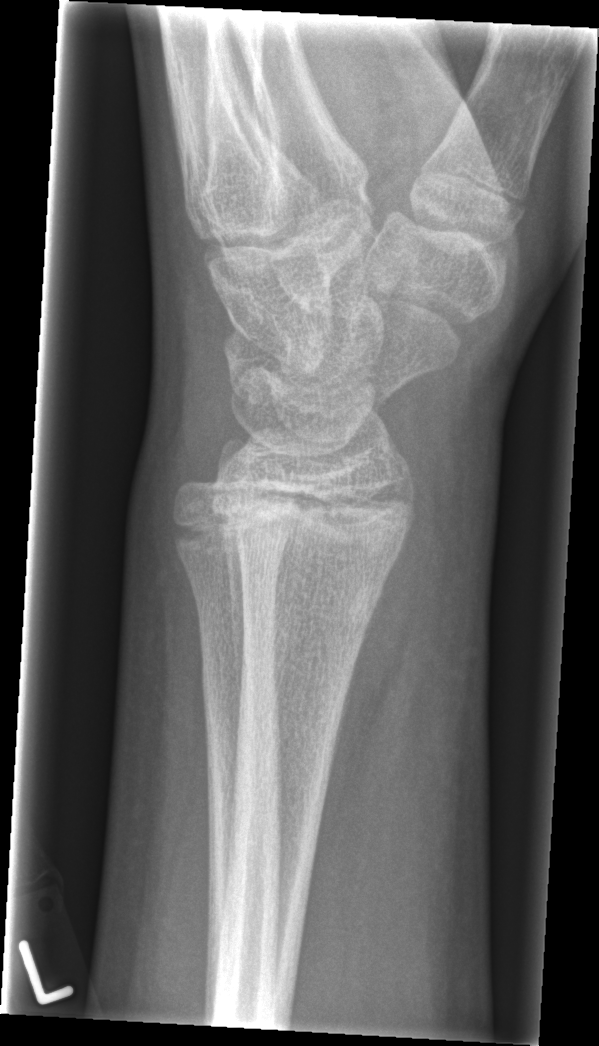
Lat view · wrist XR · boy, 13.9 yo
One bone fracture at bbox(208, 468, 421, 611).
Periosteal reaction identified at bbox(219, 518, 247, 762).
Fracture classified AO/OTA 23r-M/3.1; 23u-E/7.